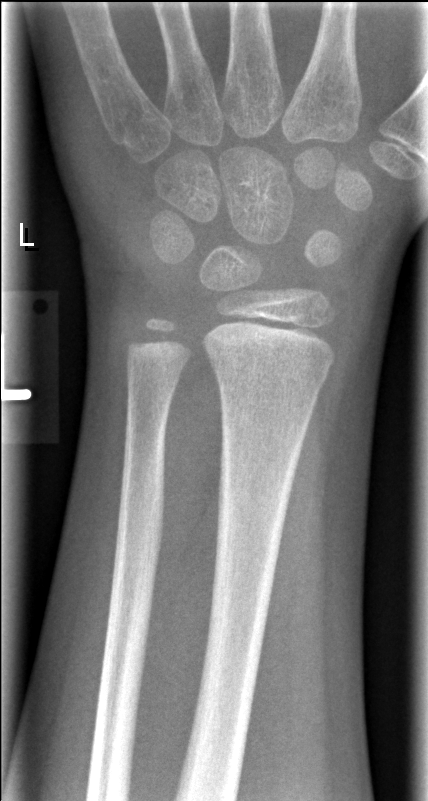

Lt pediatric wrist radiograph; frontal view; girl, 7.1 yo —
Findings: Fracture classified AO/OTA 23r-M/2.1. Bone fracture — 205 337 331 394.